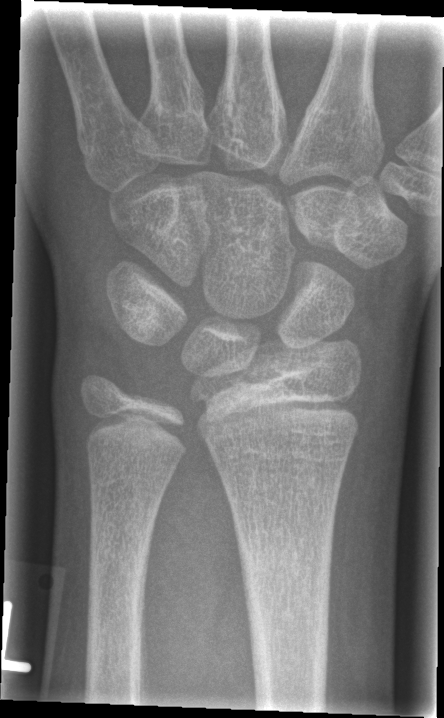

Lt plain radiograph of the wrist | posteroanterior
* No Fx annotated.